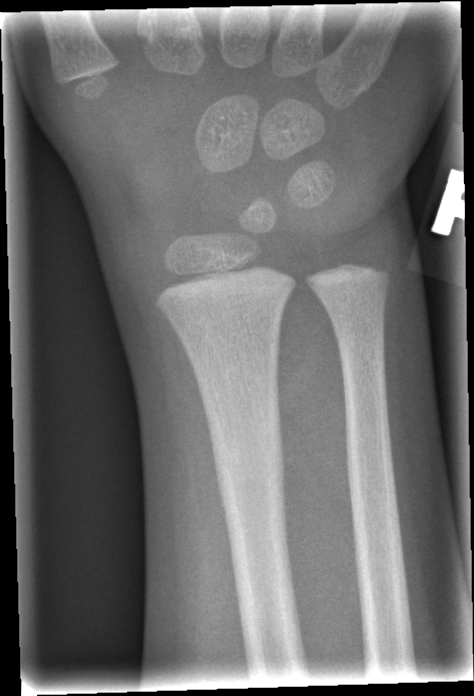 AP · right wrist XR · age 4.5 y, male.
No fracture bounding box.